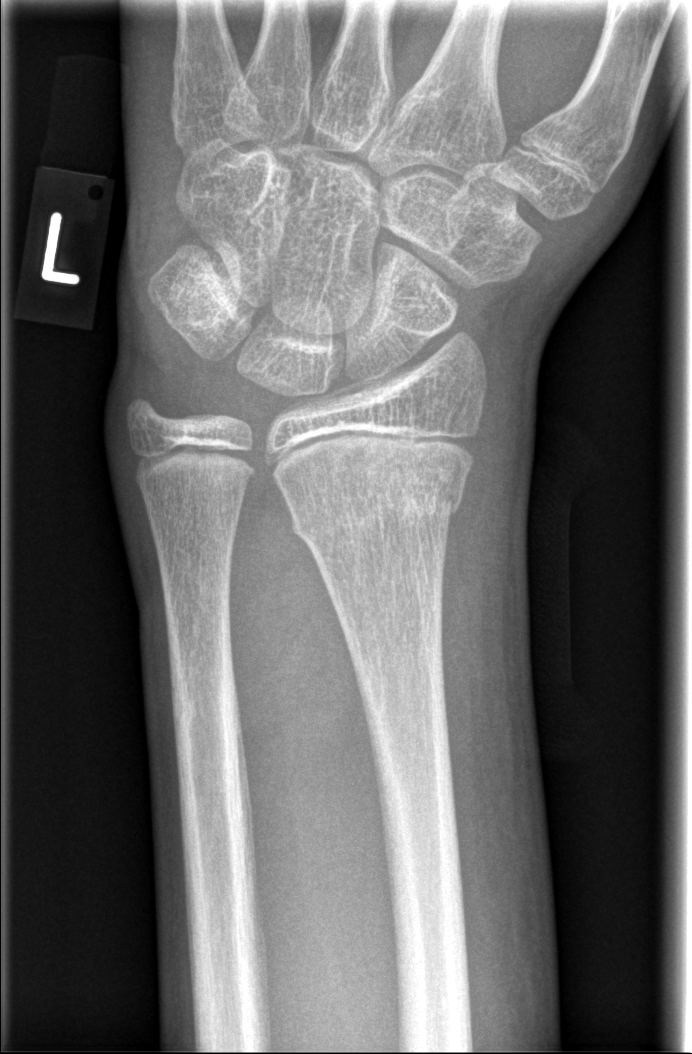

L wrist radiograph | frontal projection | 15.1-year-old male | presentation radiograph —
  # bounding boxes in image-pixel xyxy
  fracture: (285, 440, 471, 552)